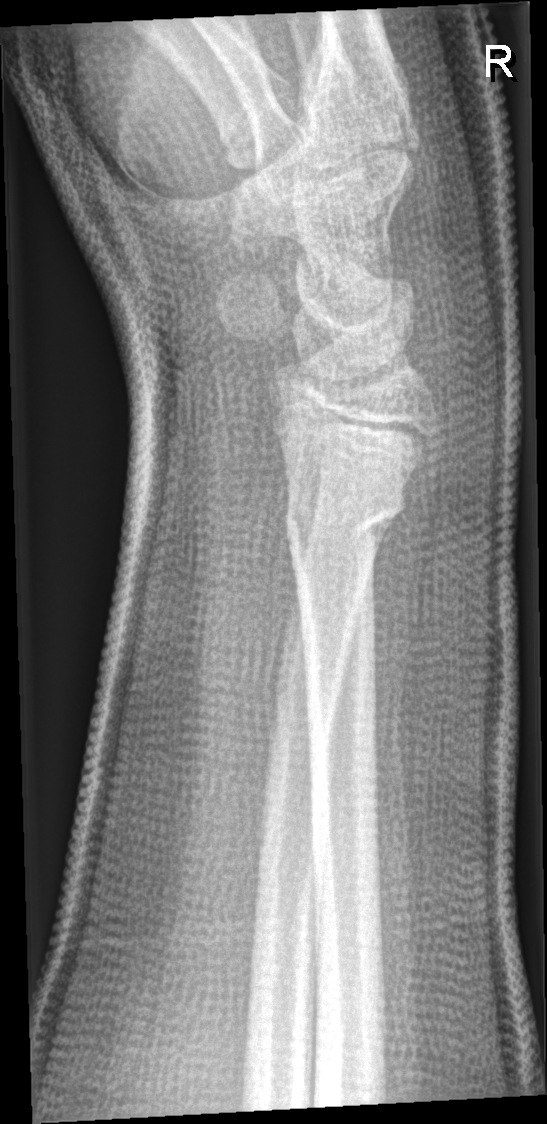 Right wrist pediatric wrist radiograph | lateral | pediatric patient (male, age 13.1) | in cast —
Findings: Fracture: <282,493>-<408,561>.